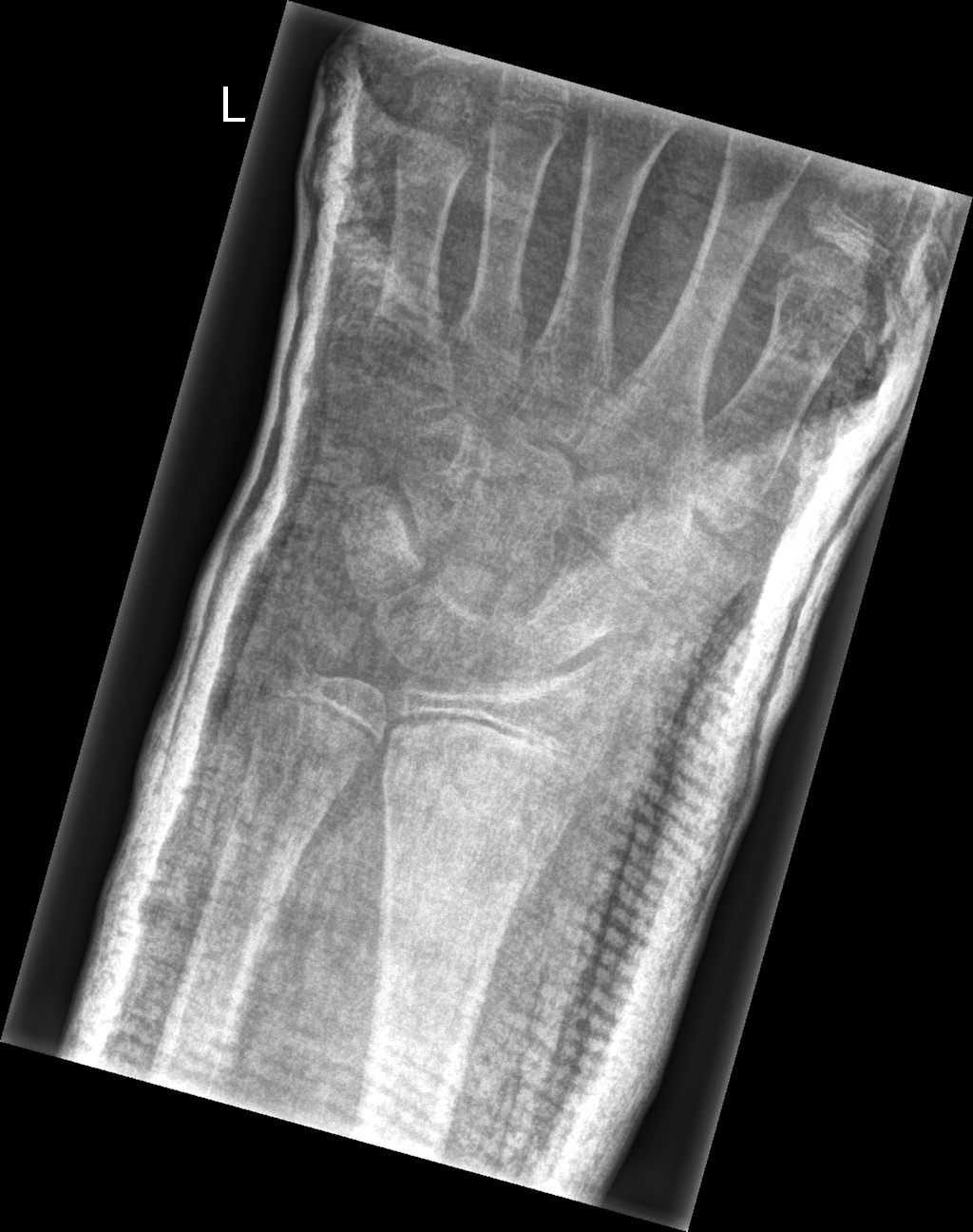 Lt wrist X-ray, PA/AP, follow-up:
Bone fracture — (left=374, top=755, right=567, bottom=918). Fracture classified AO/OTA 23r-M/3.1; 23u-E/7.